R plain radiograph of the wrist, lat:
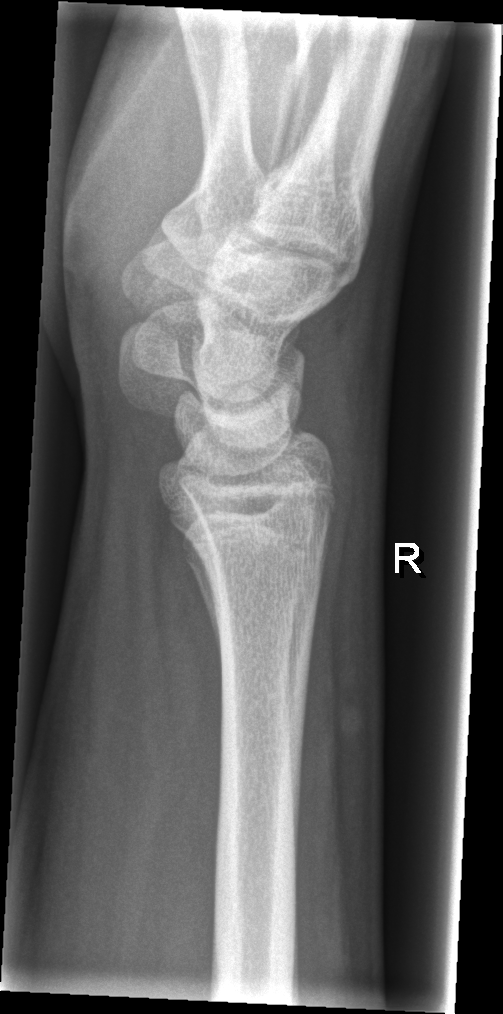

Fx: none.